Lt pediatric wrist radiograph, lateral —
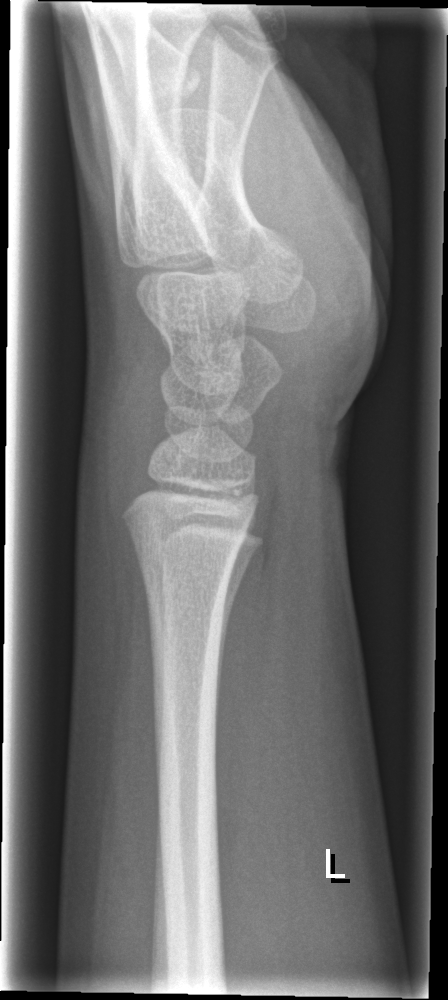
Fx = none labeled